R plain radiograph of the wrist, PA view, pediatric patient (male, age 8.3), follow-up study, cast in situ, detector: Siemens, 96.8 mm image width. 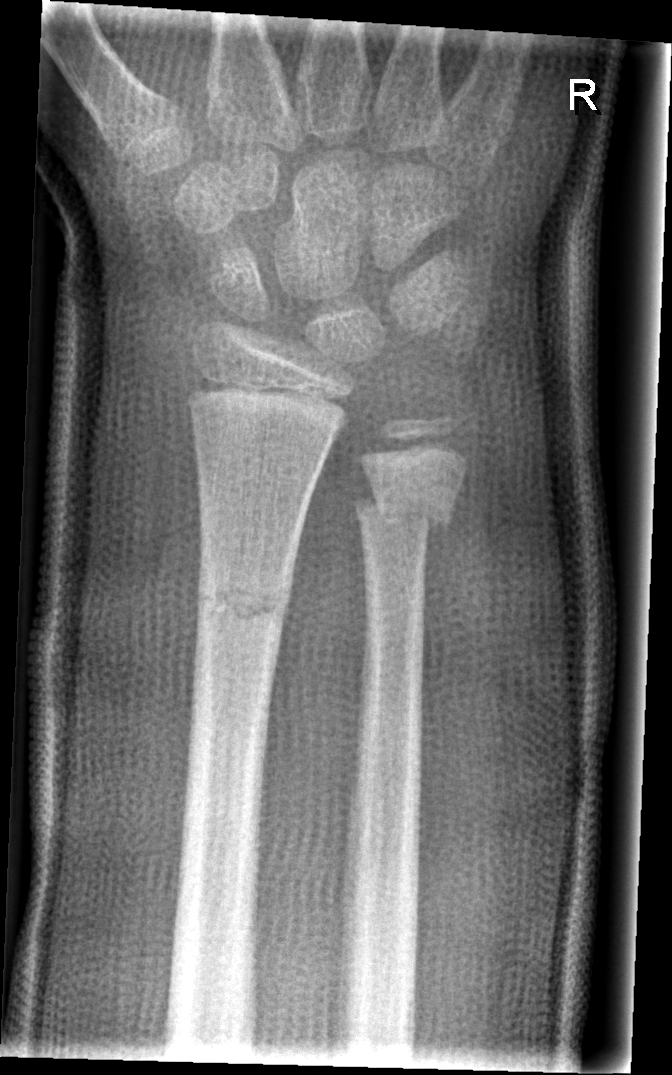
(bounding boxes in image-pixel xyxy)
Fracture: bbox(189, 566, 295, 634); bbox(351, 489, 456, 537)
AO/OTA: 23-M/3.1